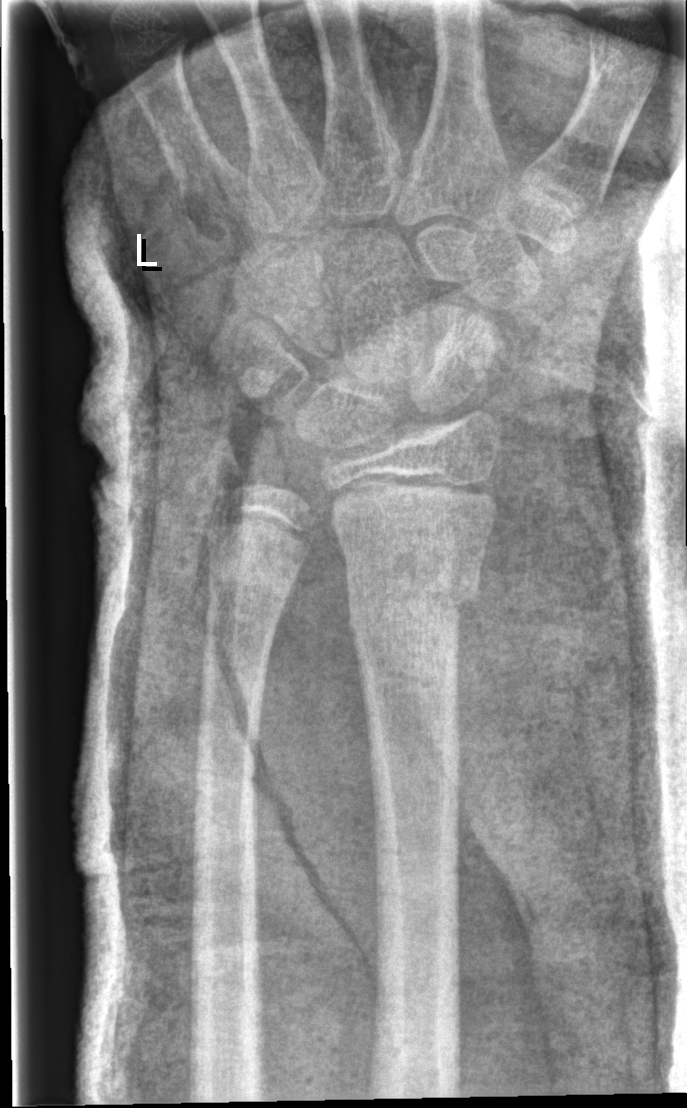
AP; Lt wrist XR; cast in situ; acquired on Siemens; image size 687x1108 —
AO classification: 23r-M/3.1; 23u-E/7
Bone fracture: 339 532 487 655; 195 431 254 499